Lt plain radiograph of the wrist, posteroanterior projection, 5-year-old female, detector: Siemens

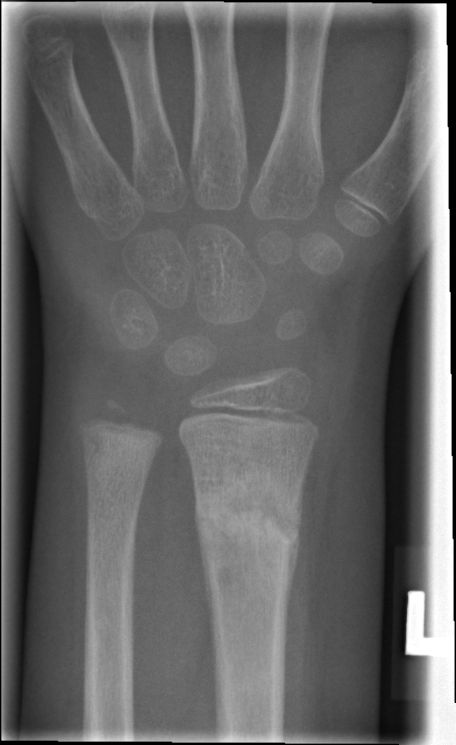

Periosteal thickening: 285,455,310,630 | 194,499,213,628. Decreased bone density (osteopenia). Two Fx at 193,478,303,575 | 82,432,160,488. AO/OTA classification: 23-M/2.1.